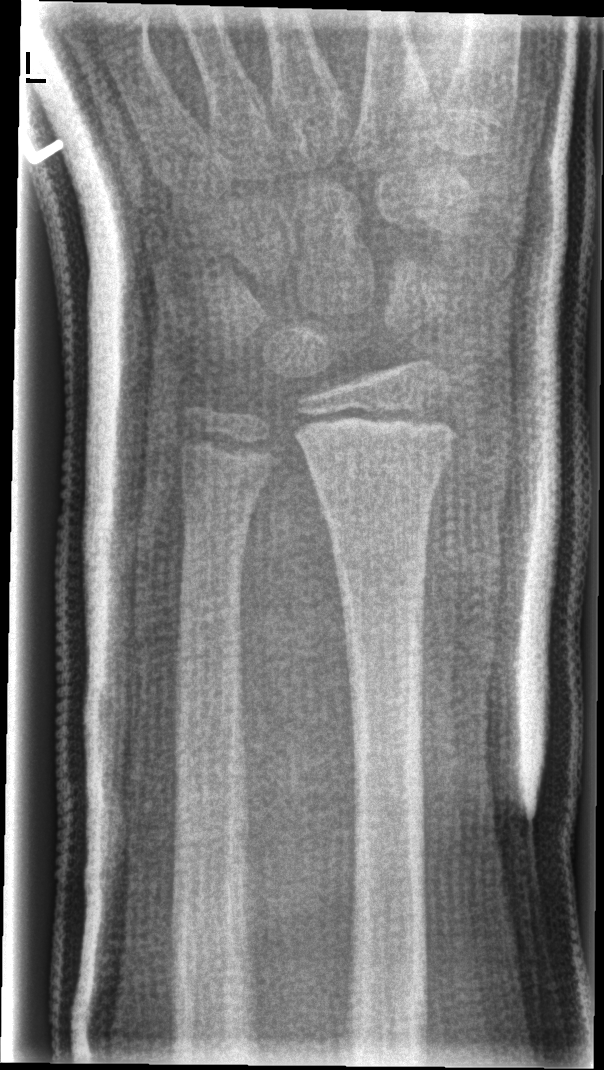

L wrist plain film; posteroanterior projection; boy, 9 yo; cast in situ.
Fx present but not clearly seen in this view.
Fracture classified AO/OTA 23r-M/2.1.